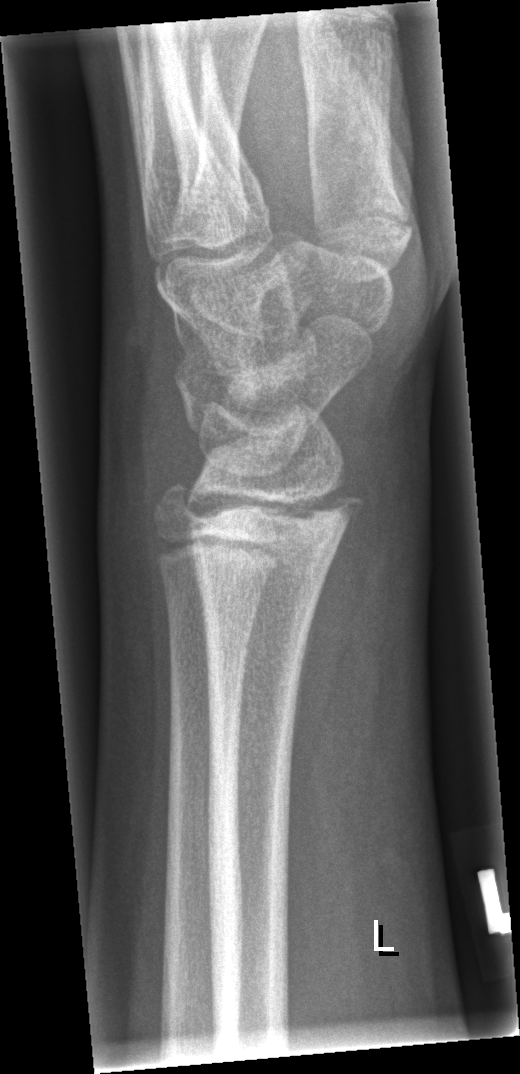 Lt wrist XR | lat view | age 13 y, boy
Boxes as x1,y1,x2,y2 (top-left / bottom-right, pixel units). Fracture classified AO/OTA 23r-E/1; 23u-E/7. Fx: 181 478 365 543
  149 479 207 535.